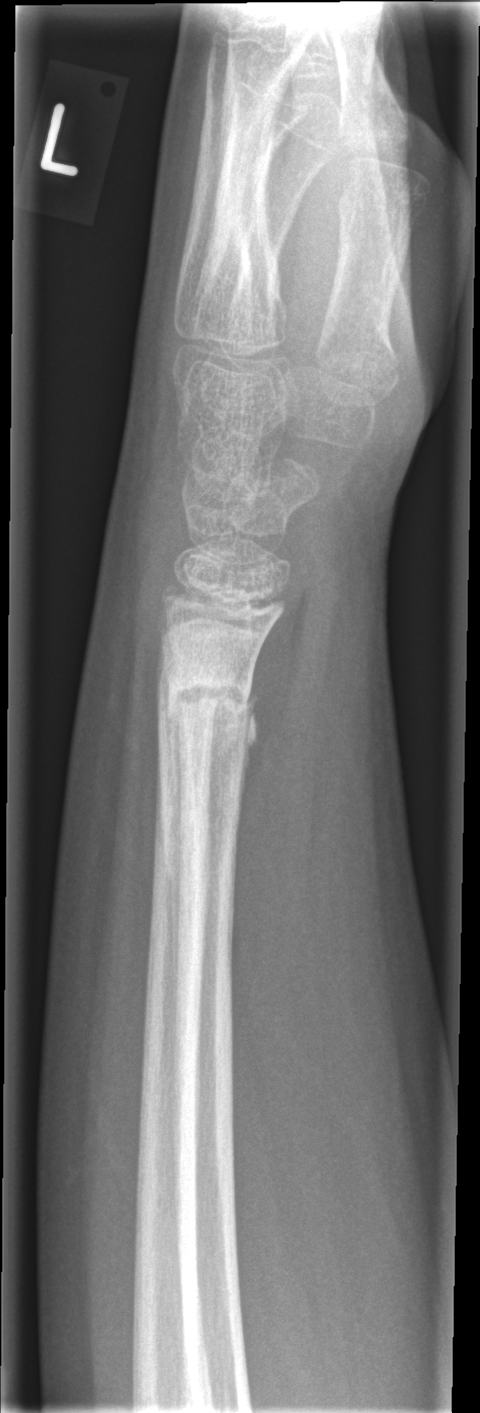
Lat · left wrist pediatric wrist radiograph —
Osteopenia = present
Periosteal new bone = 1 @ 236 689 262 845
AO code = 23r-M/3.1; 23u-M/2.1
Bone fracture = 150 675 259 725